Lateral view · R wrist radiograph · pediatric patient (female, age 14.4) · image size 486x1182
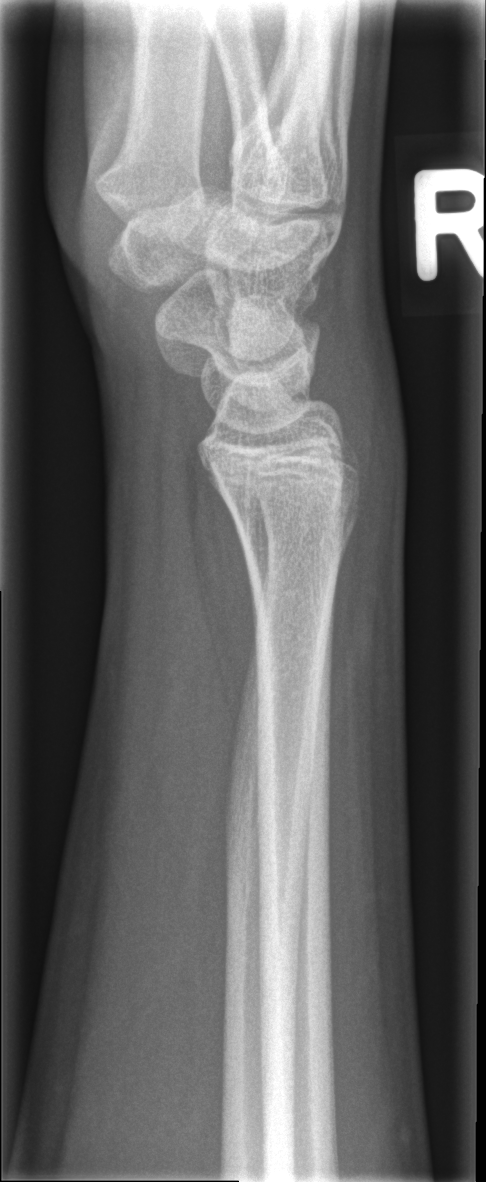

• No fracture annotation.